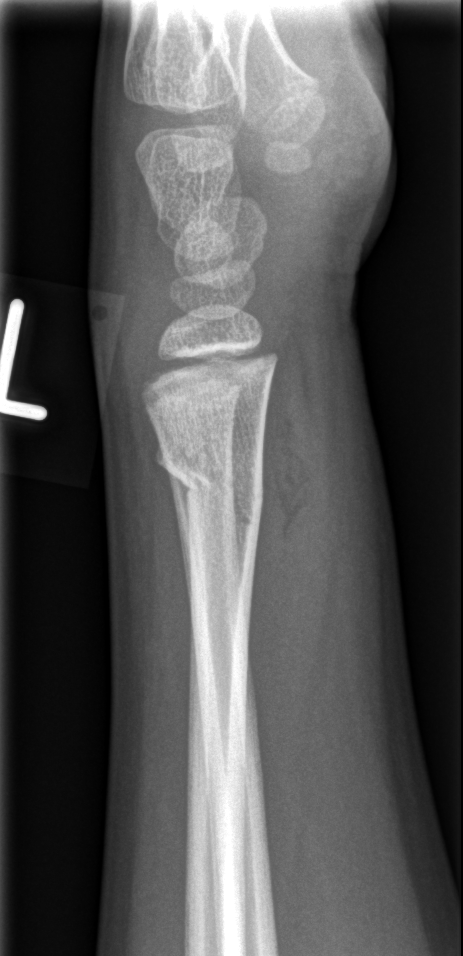 Lateral, L wrist radiograph, boy, 9.5 yo, presentation radiograph, image 66.7 mm wide, 463x956 —
Bounding boxes in image-pixel xyxy. Bone fracture identified at (162, 441, 266, 527). Pronator sign identified at (242, 336, 335, 771).